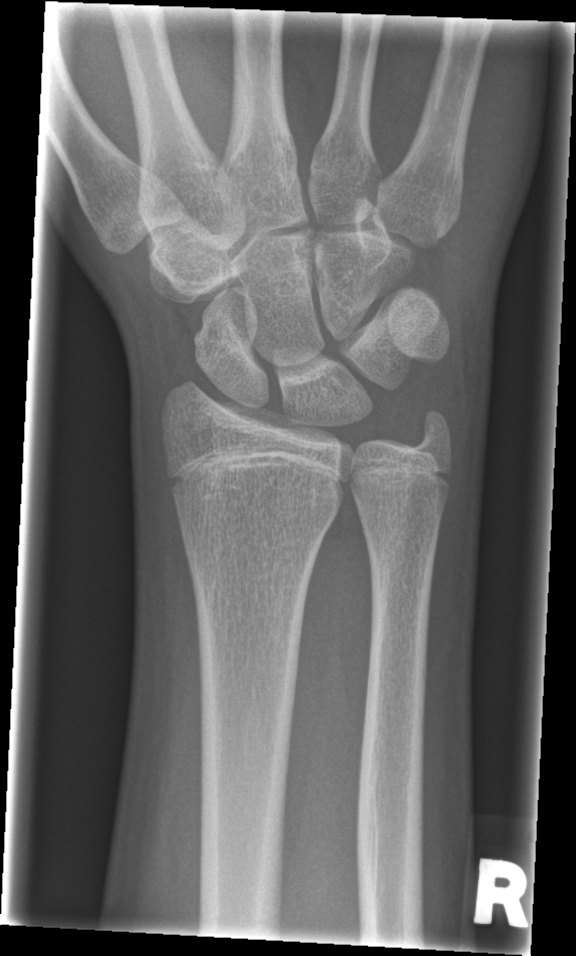

R pediatric wrist radiograph · PA/AP view.
No Fx annotated.